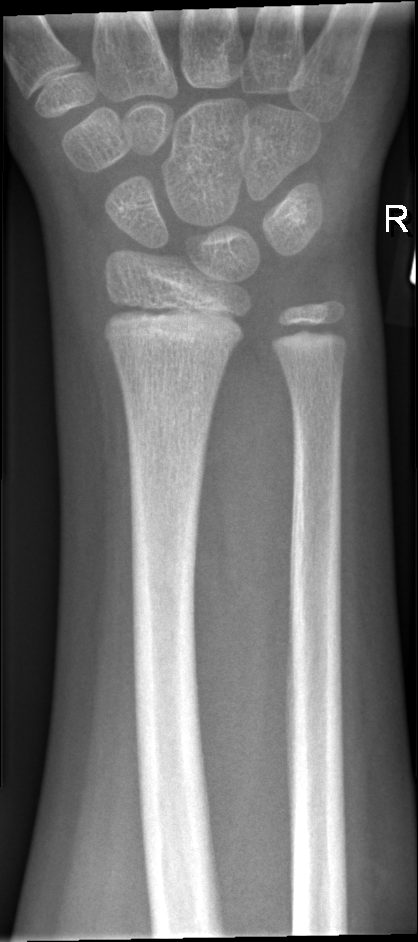 PA/AP projection · Rt wrist X-ray · 7.2y F · follow-up · equivocal findings.
FINDINGS: AO code 23r-E/1. Fx — bbox(98, 300, 248, 351).